AP view; Lt pediatric wrist radiograph

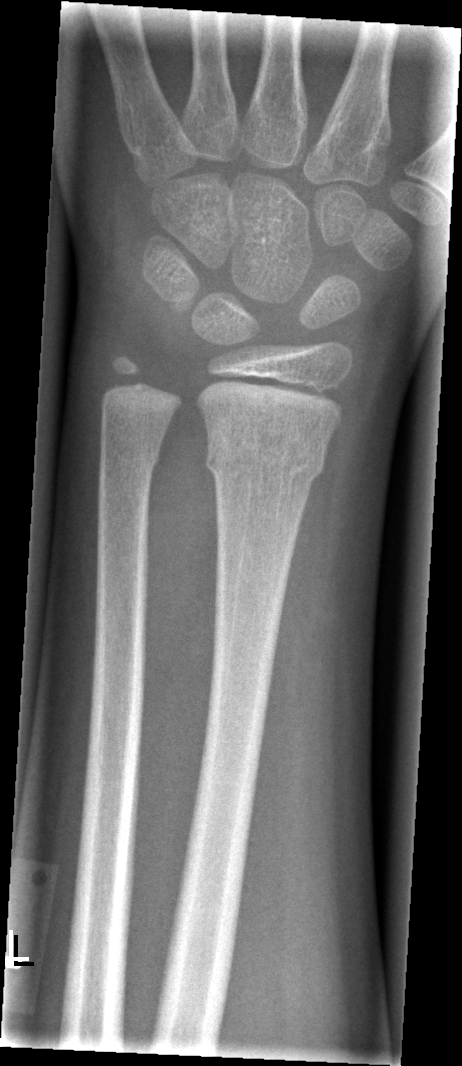
Boxes as x1,y1,x2,y2 (top-left / bottom-right, pixel units).
Fracture: bbox(203, 419, 330, 491); bbox(97, 434, 163, 473).
AO/OTA classification: 23-M/2.1.